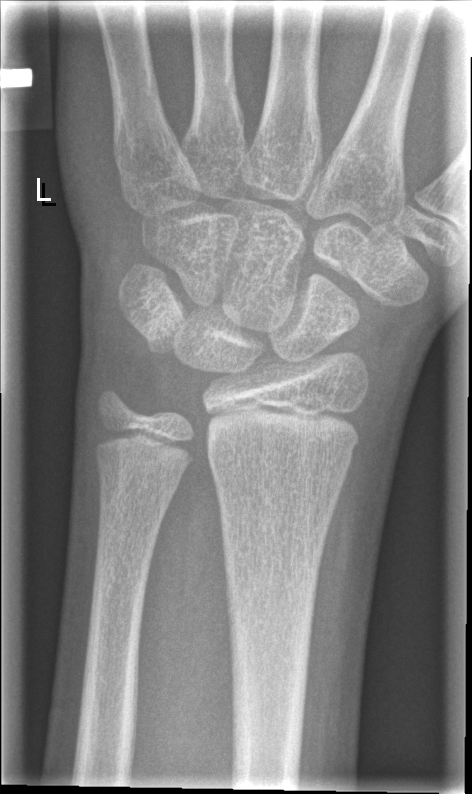 Frontal projection | L plain radiograph of the wrist | image 68.0 mm wide:
Fracture: none labeled.